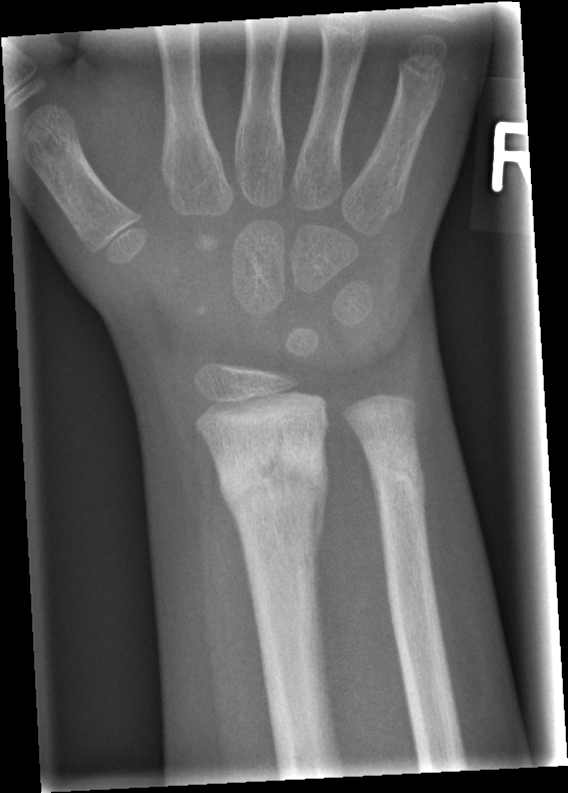

Rt wrist XR · PA · female, 5 yo
Boxes as x1,y1,x2,y2 (top-left / bottom-right, pixel units).
Decreased bone density (osteopenia).
Periosteal new bone — [x1=310, y1=435, x2=332, y2=620].
Bone fractures — [x1=217, y1=431, x2=327, y2=522] [x1=363, y1=444, x2=433, y2=511].